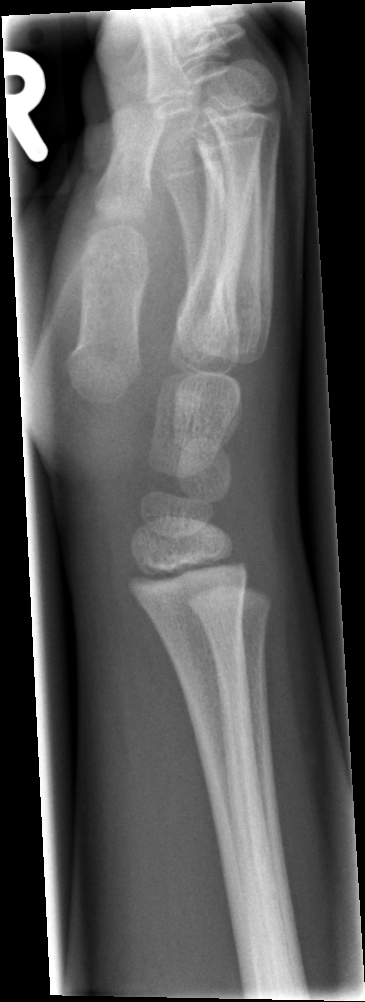 Right wrist X-ray · lateral · 7.6y M —
fracture: none labeled